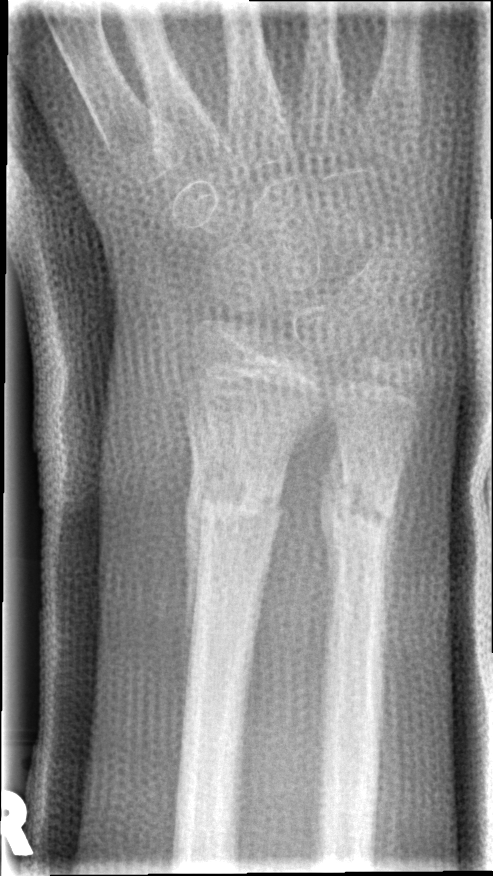
PA/AP view · right wrist pediatric wrist radiograph · subsequent exam · acquired on Siemens —
* Fx identified at 180 450 290 555 | 317 451 406 561.
* Periosteal thickening — 380 441 410 669 | 180 449 202 693 | 319 437 346 626.